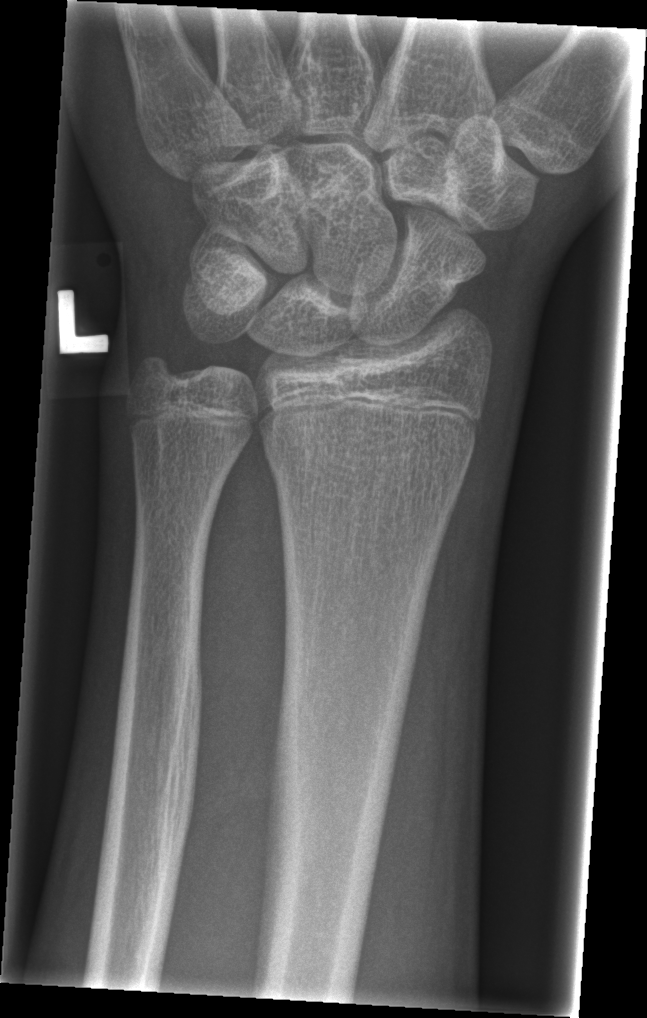

PA · left plain radiograph of the wrist · image size 647x1018
FINDINGS: No fracture bounding box.